Lateral view; L plain radiograph of the wrist; imaged through cast 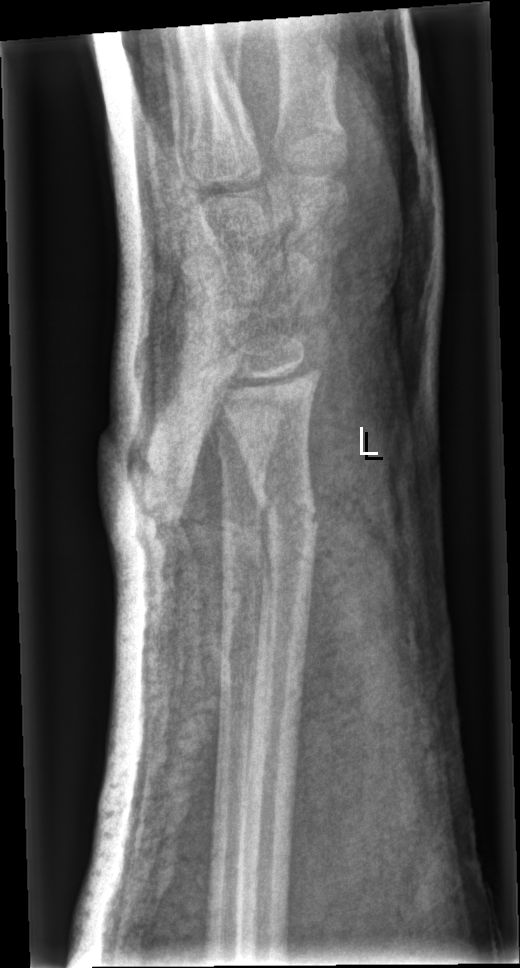

Fx identified at (left=247, top=485, right=319, bottom=536).